Left pediatric wrist radiograph, lateral. 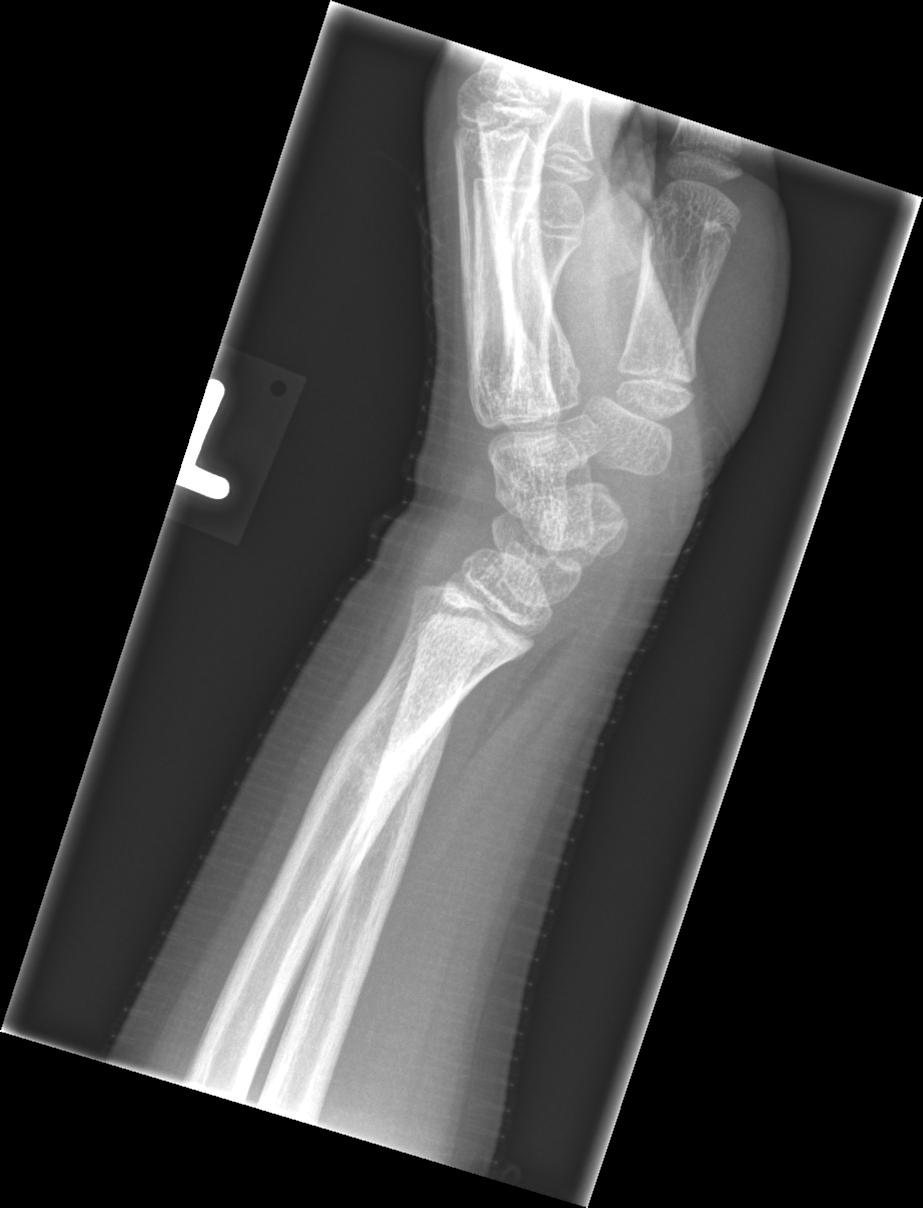

Fracture: <310,705>-<450,863>